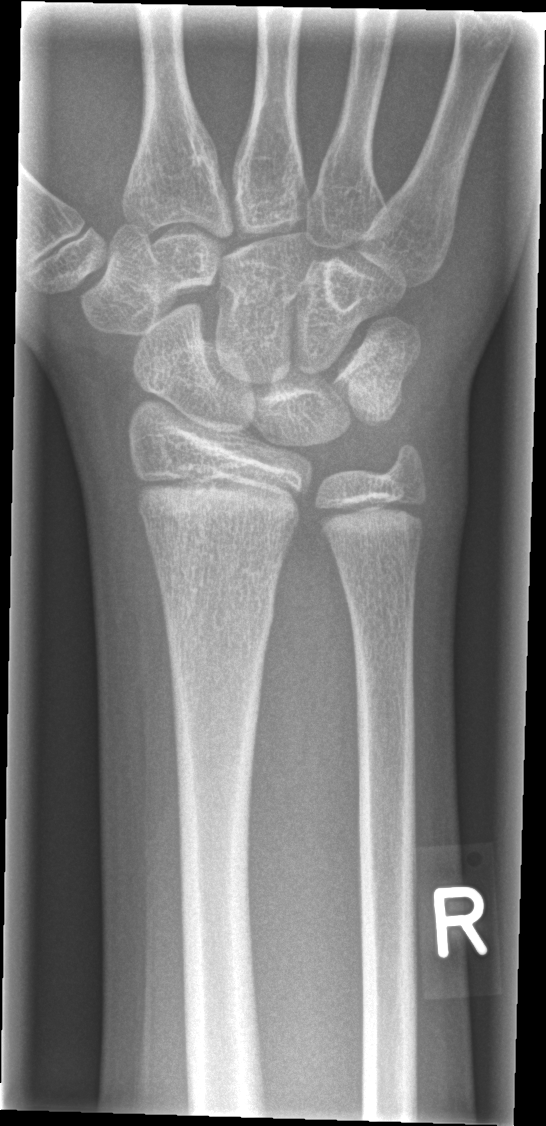
PA/AP view; right wrist X-ray; 12.5y F; index exam; image 78.6 mm wide —
Pixel coordinates, top-left origin, xyxy.
Fracture: (158, 583, 280, 647).
AO code 23r-M/2.1.